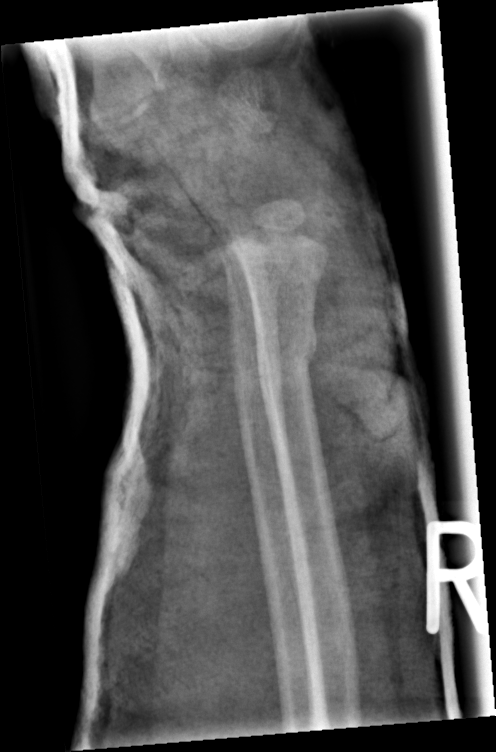

Rt wrist X-ray · lateral · 3.8-year-old male · follow-up study · cast present:
# coordinates are [x1, y1, x2, y2] in image pixels
fracture: (left=254, top=322, right=320, bottom=397)
ao: 23-M/2.1